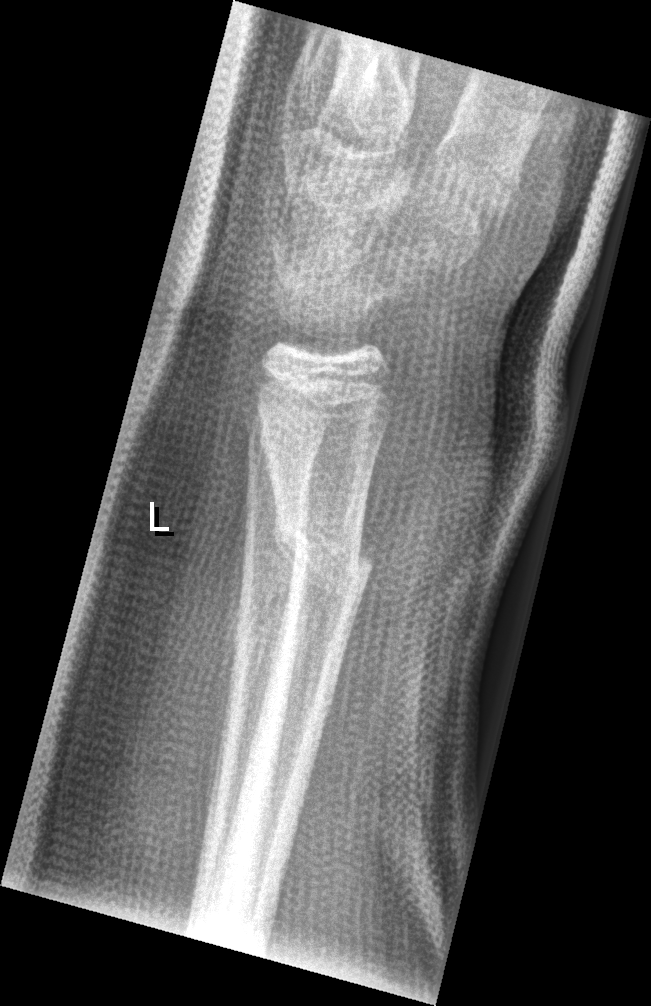 Lateral view, Lt wrist radiograph, in cast —
ao: 23r-M/3.1; 23u-M/2.1; 23u-E/7
fracture: 269 519 380 589; 229 603 302 666